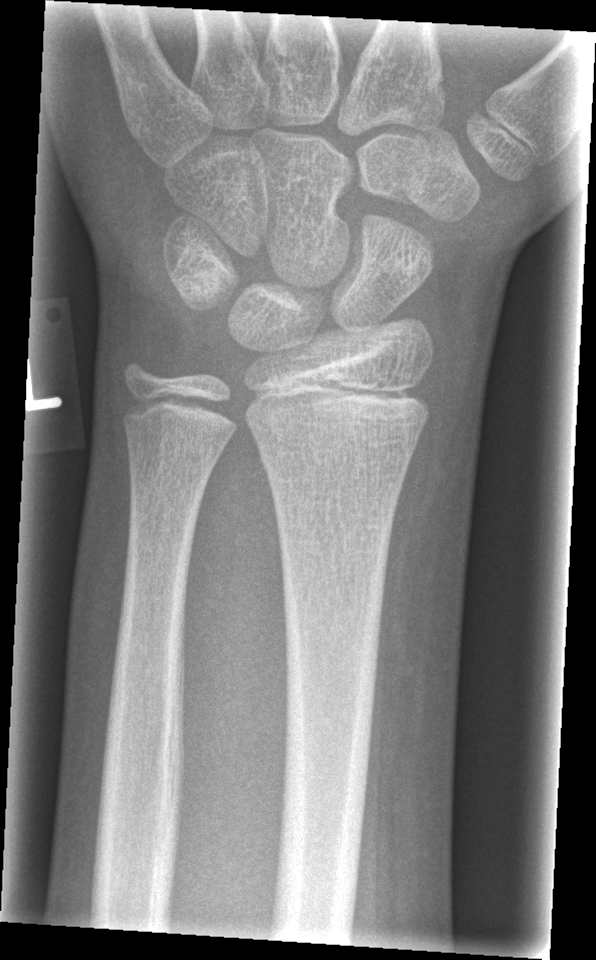 AP projection · left wrist XR · male, 10.6 yo.
AO code = 23r-M/2.1
Bone fracture = present but not clearly seen in this view